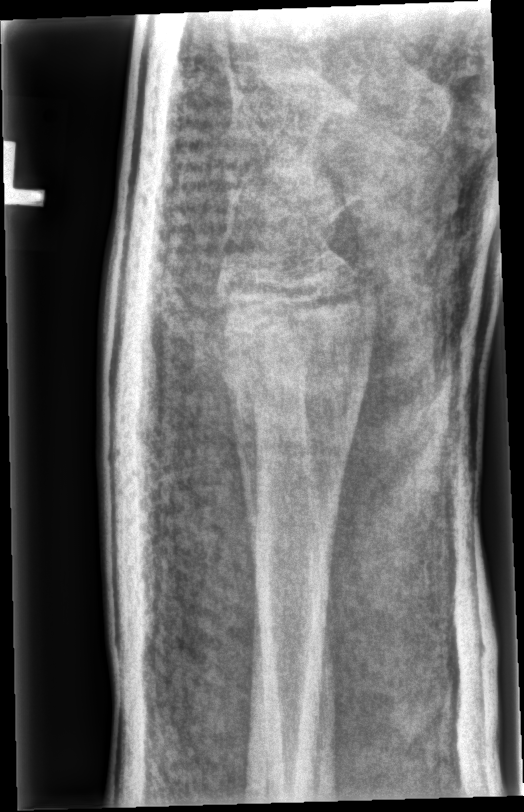

Lt wrist radiograph · lateral · in cast:
Findings: One bone fracture at (left=221, top=334, right=372, bottom=441). AO/OTA classification: 23r-M/3.1; 23u-E/7.